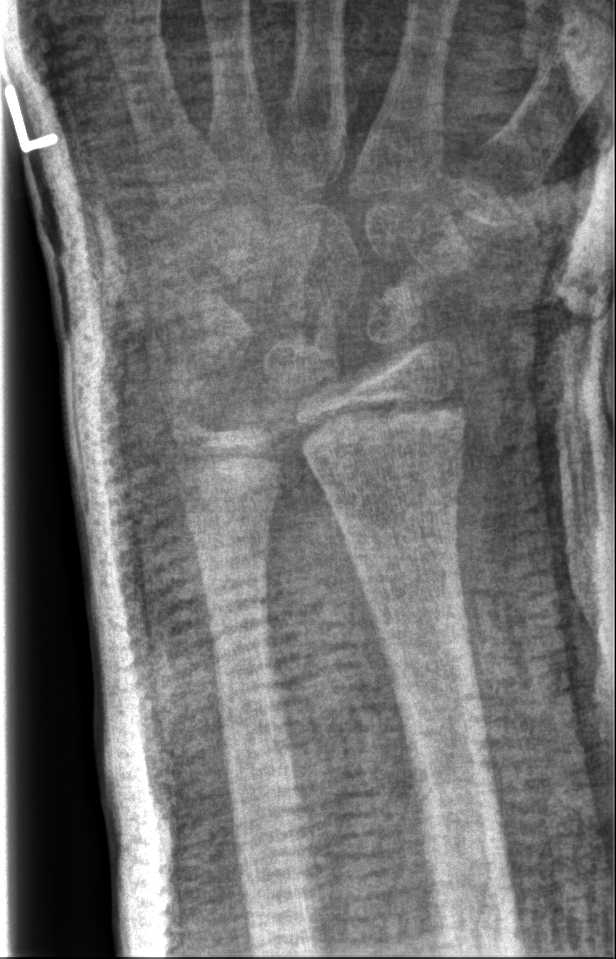
L wrist radiograph | AP view | 10.3-year-old male | follow-up | 88.7 mm image width.
Q: Fracture present?
A: Fx: (300, 380, 475, 471)